Left wrist pediatric wrist radiograph · frontal projection:

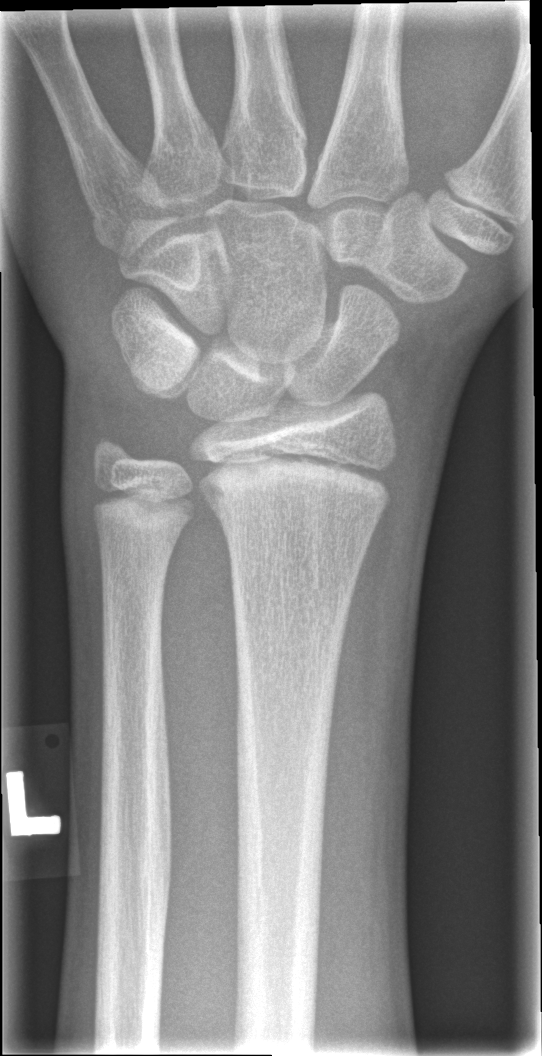 Fracture: none labeled